Left wrist X-ray; lat view; 70.6 mm image width —
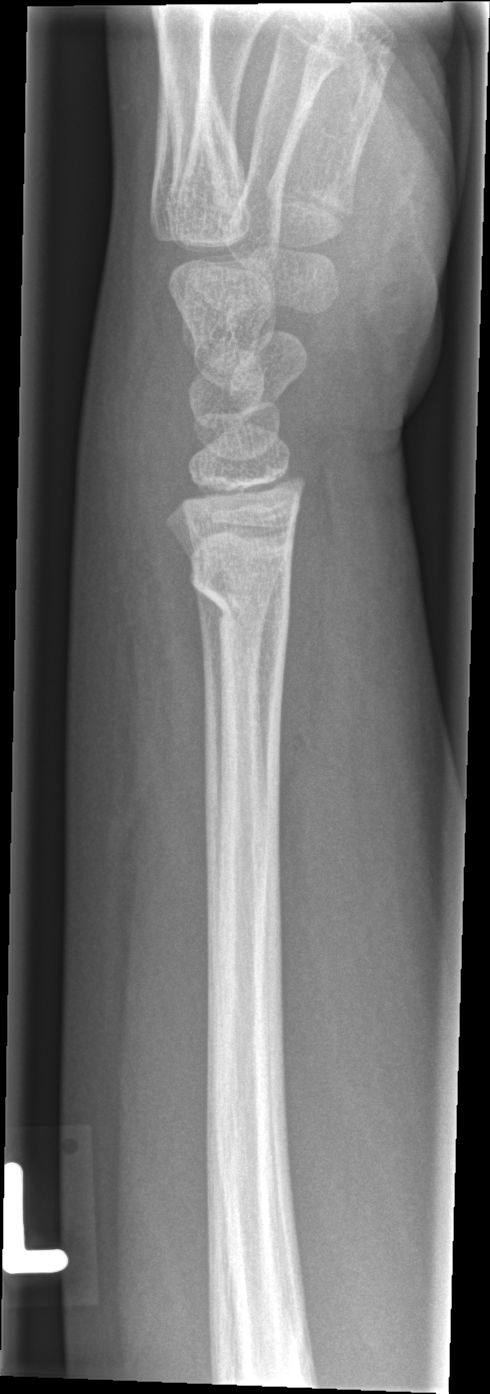

(boxes as x1,y1,x2,y2 (top-left / bottom-right, pixel units))
Pronator quadratus fat-pad sign = 274 463 351 818
AO code = 23r-M/2.1
Fracture = 1 @ 185 548 295 643
Soft-tissue swelling = 73 277 213 804